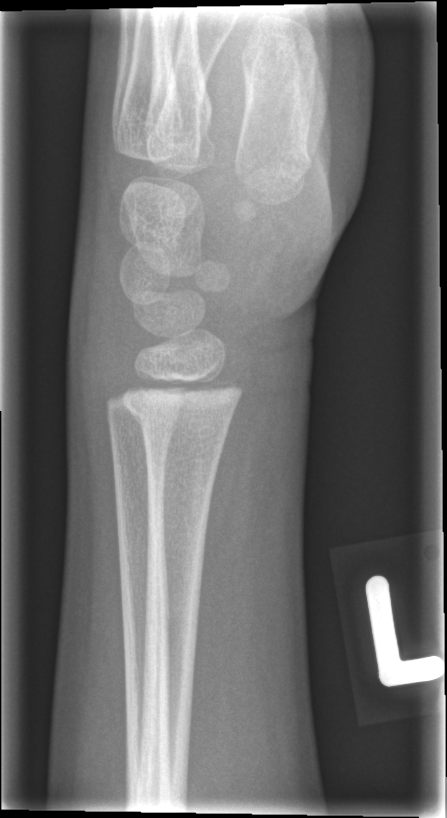 Lat projection · Lt pediatric wrist radiograph.
(bounding boxes in image-pixel xyxy)
AO/OTA: 23r-E/2.1
soft-tissue swelling: 1 @ bbox(60, 246, 137, 438)
fracture: 1 @ bbox(117, 374, 245, 438)